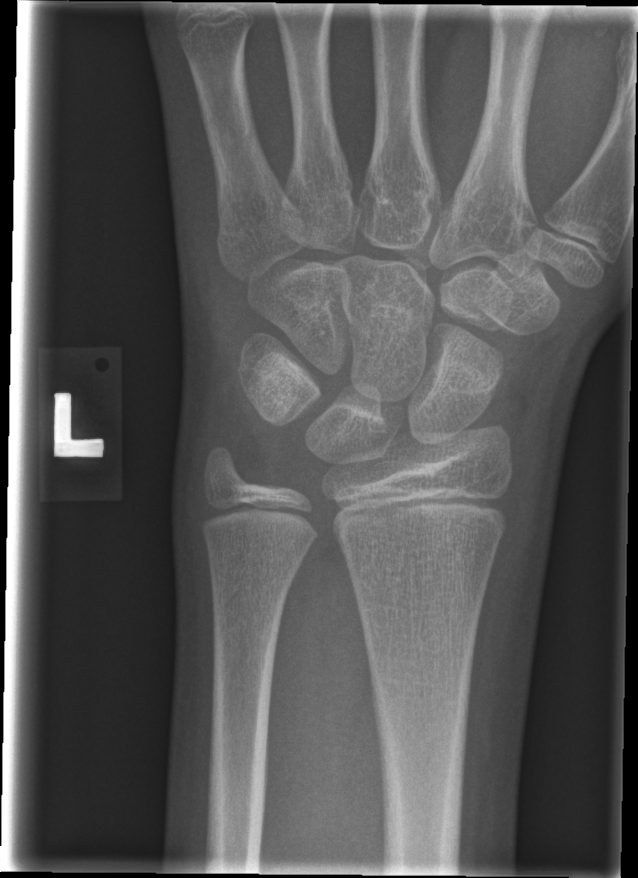
PA · left wrist X-ray · 638 by 878 pixels:
Q: Any fracture seen?
A: Fracture: none labeled